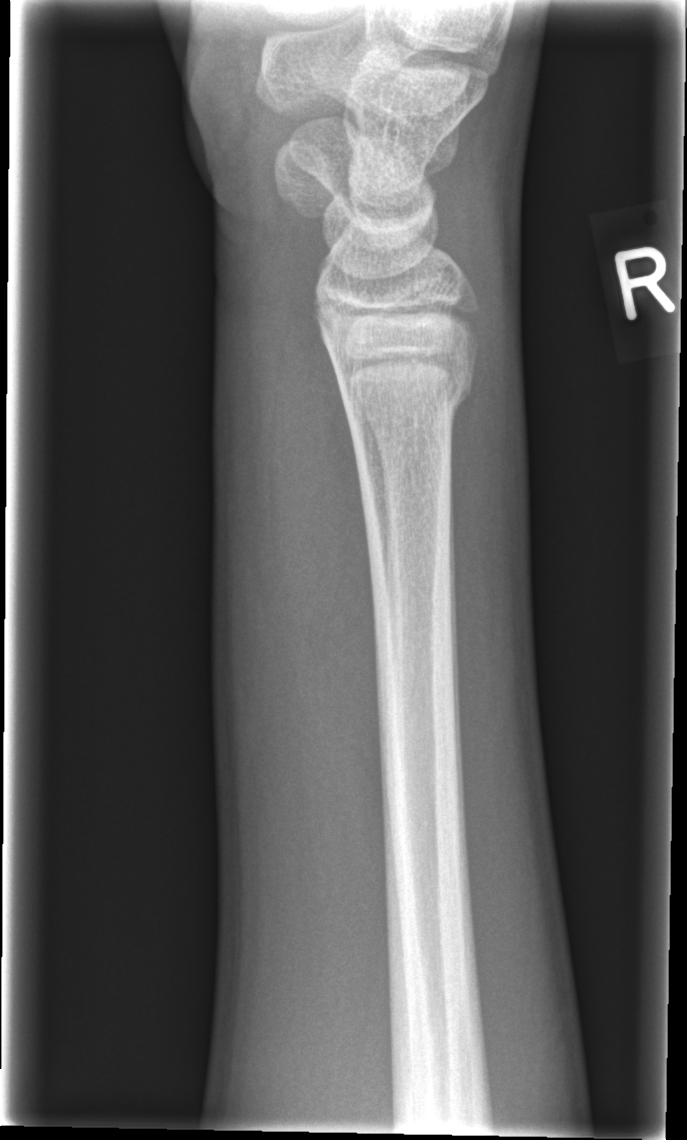
Right wrist X-ray · lateral projection · initial study.
One fracture at bbox(331, 336, 482, 429).
Positive pronator fat-pad sign — bbox(263, 267, 386, 815).